R plain radiograph of the wrist, lateral — 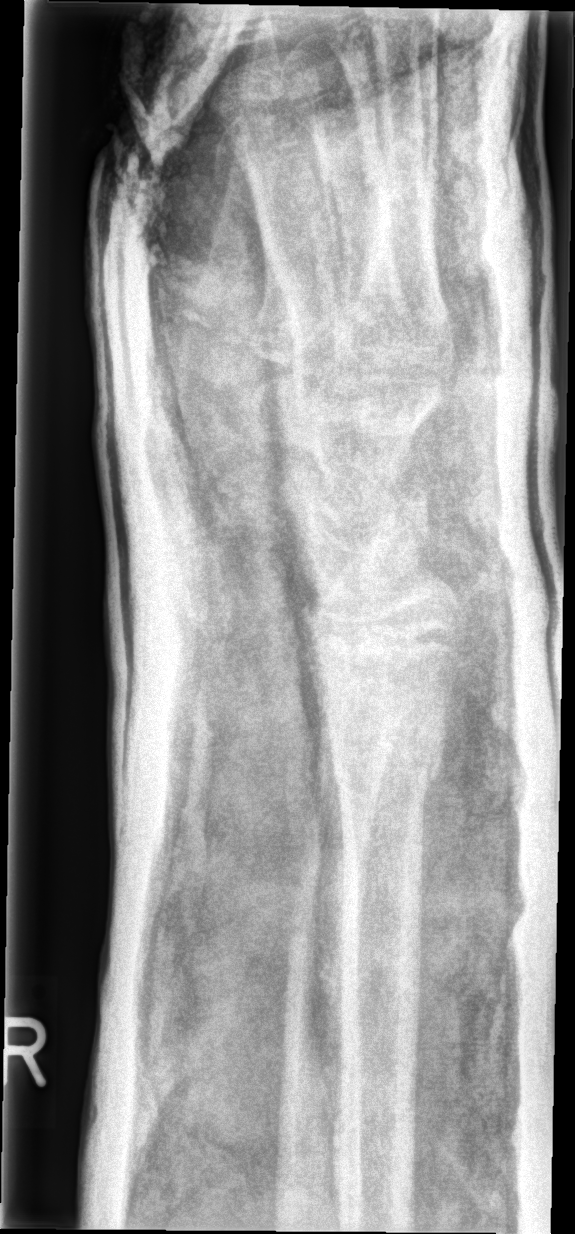

(coordinates are [x1, y1, x2, y2] in image pixels)
Q: Any fracture seen?
A: One bone fracture at 317 727 452 815